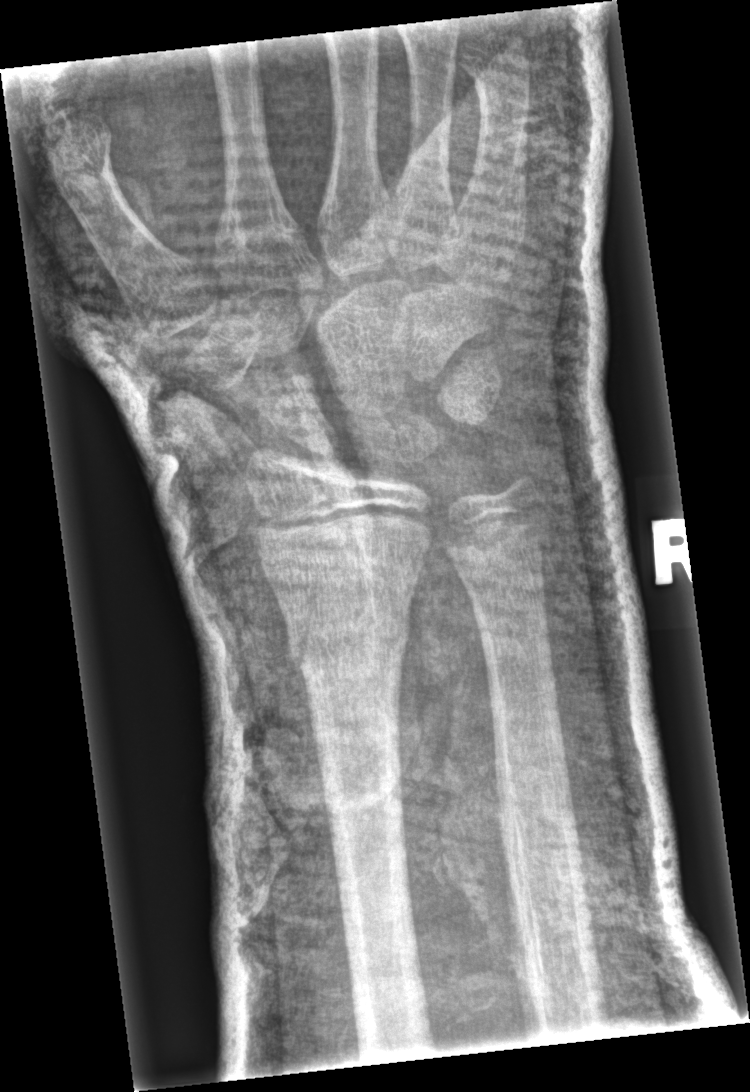
PA/AP view, Rt wrist XR, 11.7y M, subsequent exam, cast in situ, 750 by 1092 pixels:
Fx = (left=284, top=594, right=414, bottom=683)